Left plain radiograph of the wrist | PA view | age 12.5 y, male | follow-up study:
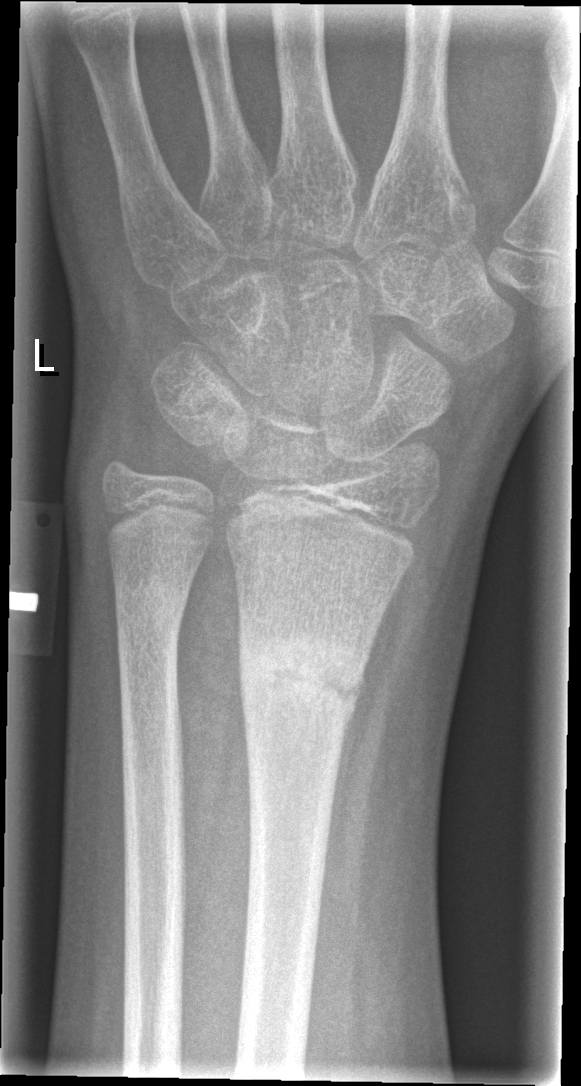

Fracture: <233,637>-<365,724>; <117,582>-<190,643>.